AP, right wrist XR, cast present
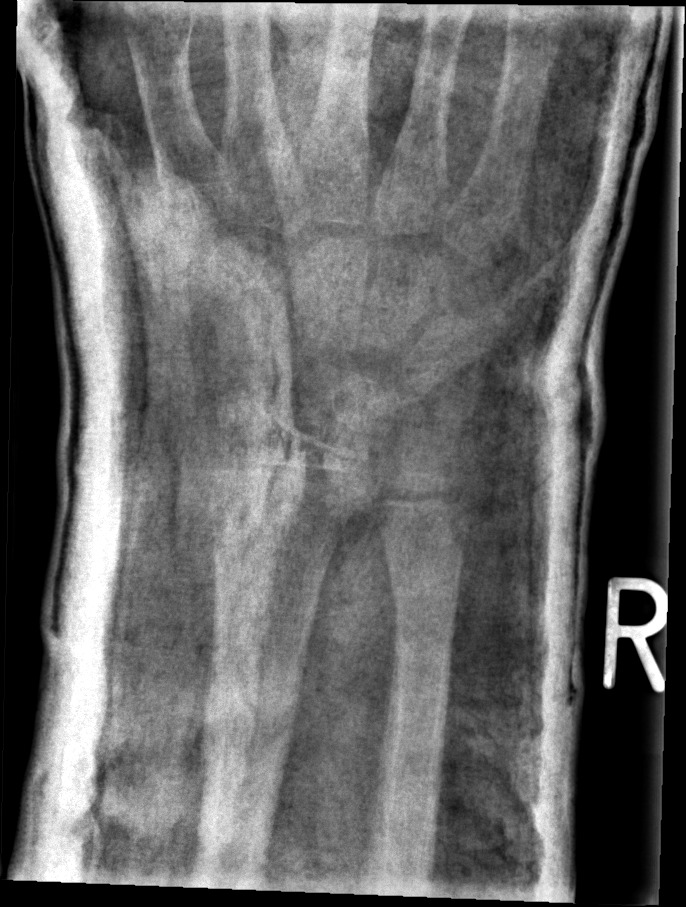

FINDINGS: Fracture — [383, 546, 471, 624]. AO code 22r-D/4.1; 23u-M/2.1.